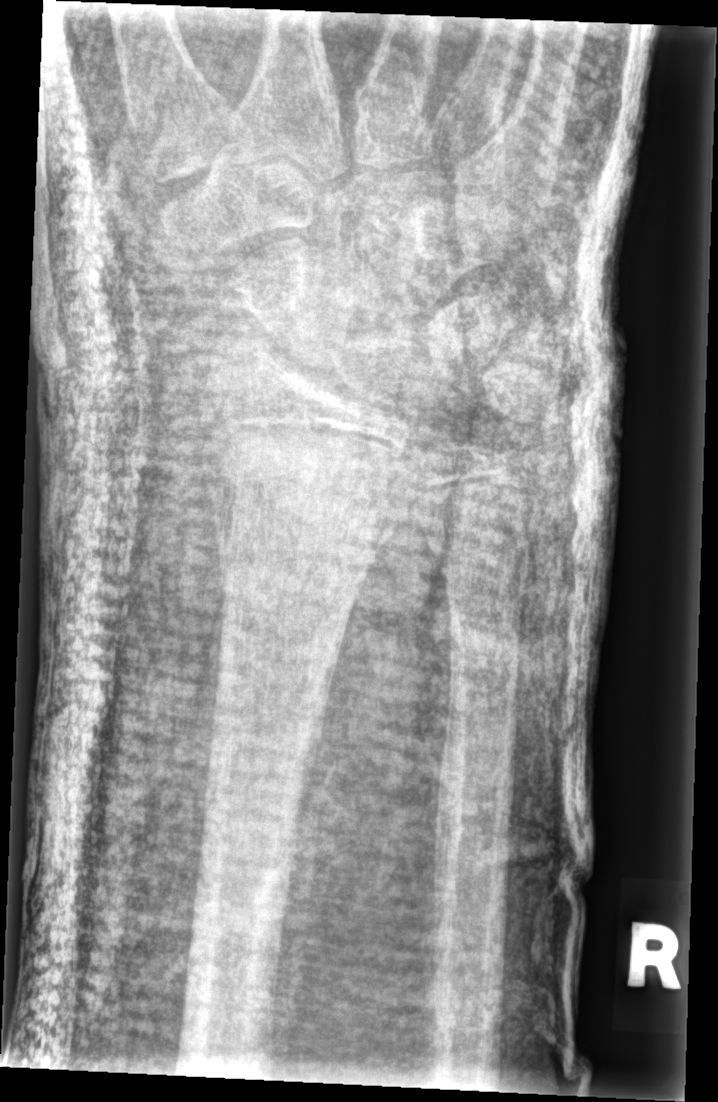 PA/AP view · R wrist XR · Siemens:
• Fx present but not clearly seen in this view.